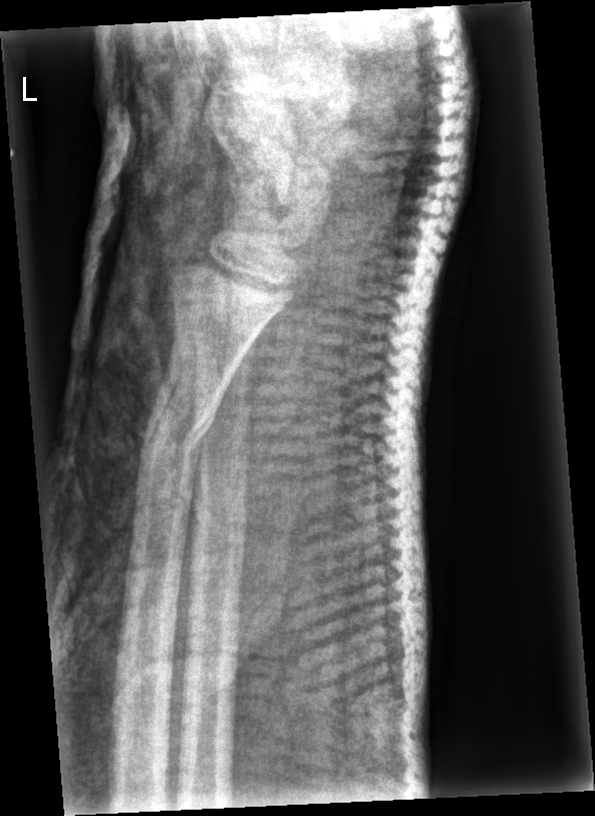 Left plain radiograph of the wrist, lateral view
Q: Locate any fractures.
A: Fx — (136, 388, 221, 472)
Q: What is the AO/OTA classification?
A: AO/OTA classification: 23-M/2.1